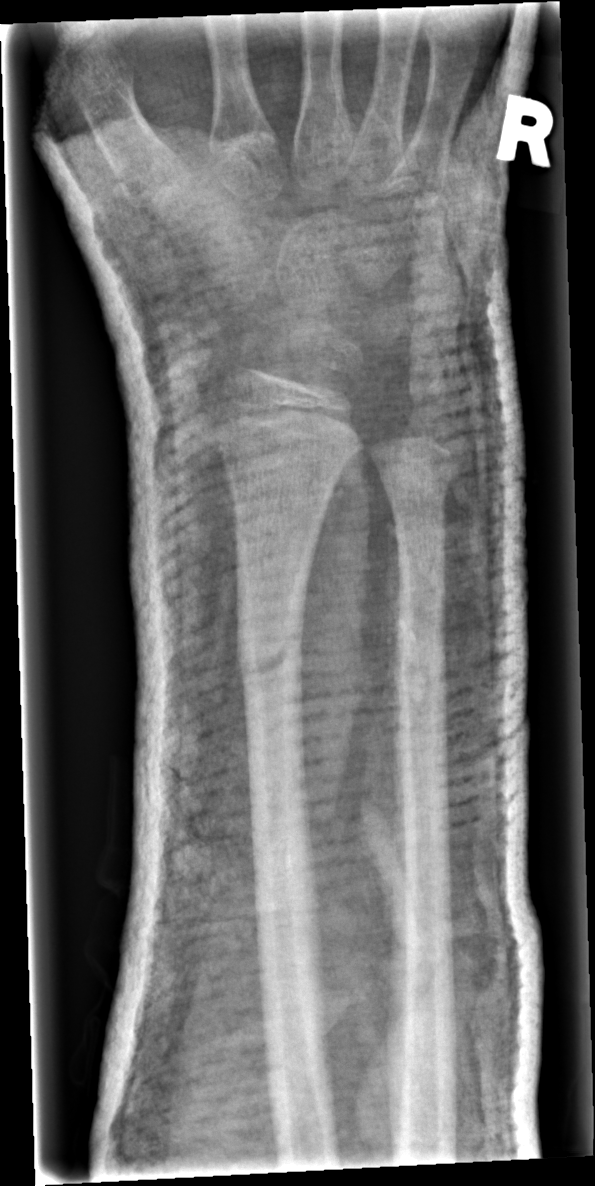 Rt wrist XR · frontal projection · 7.5-year-old boy · subsequent exam · 595 by 1186 pixels
FINDINGS — (boxes as x1,y1,x2,y2 (top-left / bottom-right, pixel units)) Fx: bbox(374, 446, 463, 515) bbox(231, 615, 309, 688).